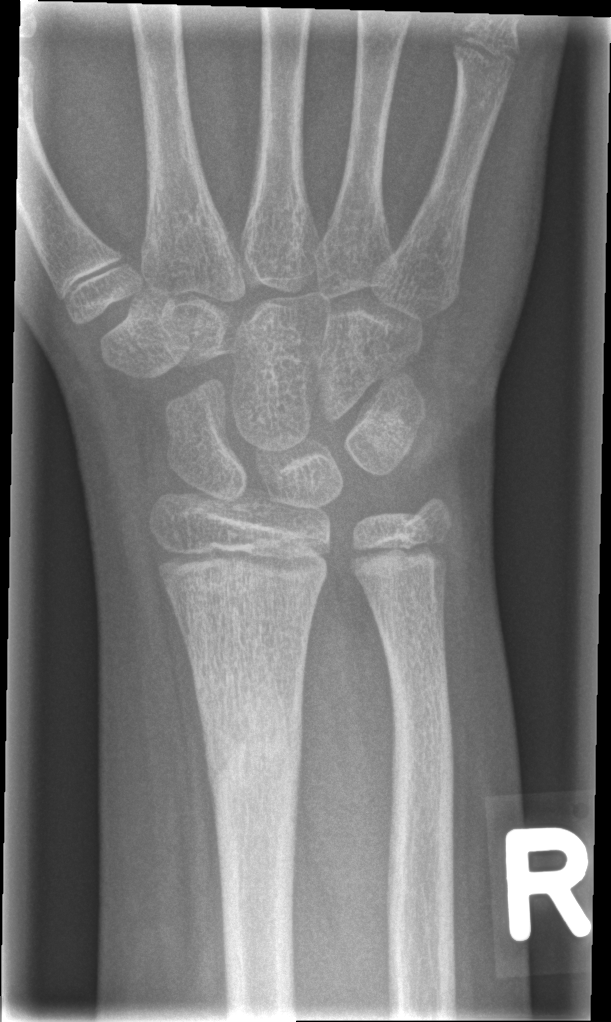

PA view | right wrist X-ray:
Bone fracture identified at 199,681,304,819.